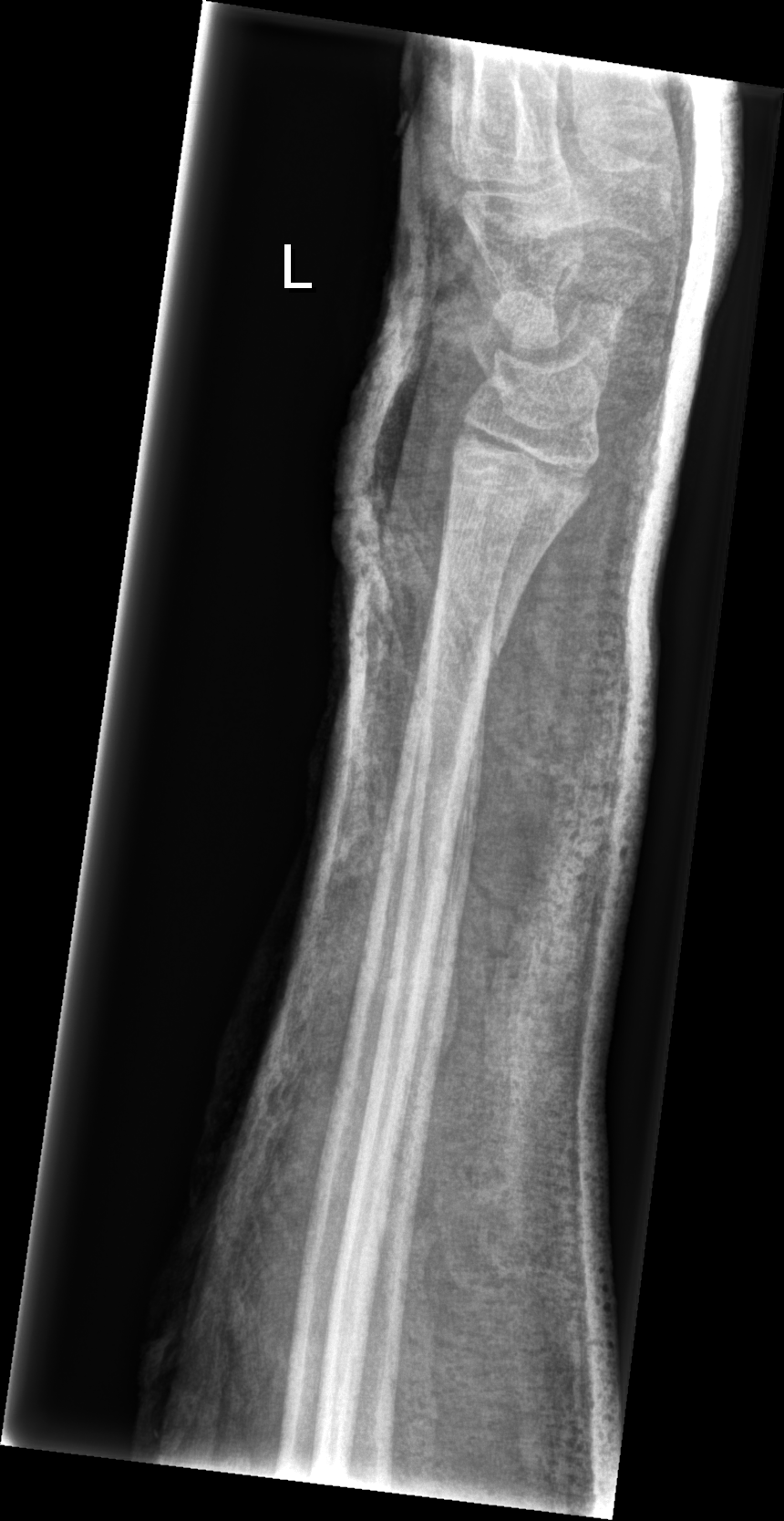

Lateral projection; left wrist XR; imaged through cast; image 123.8 mm wide:
- Bone fracture: (left=418, top=609, right=513, bottom=678).